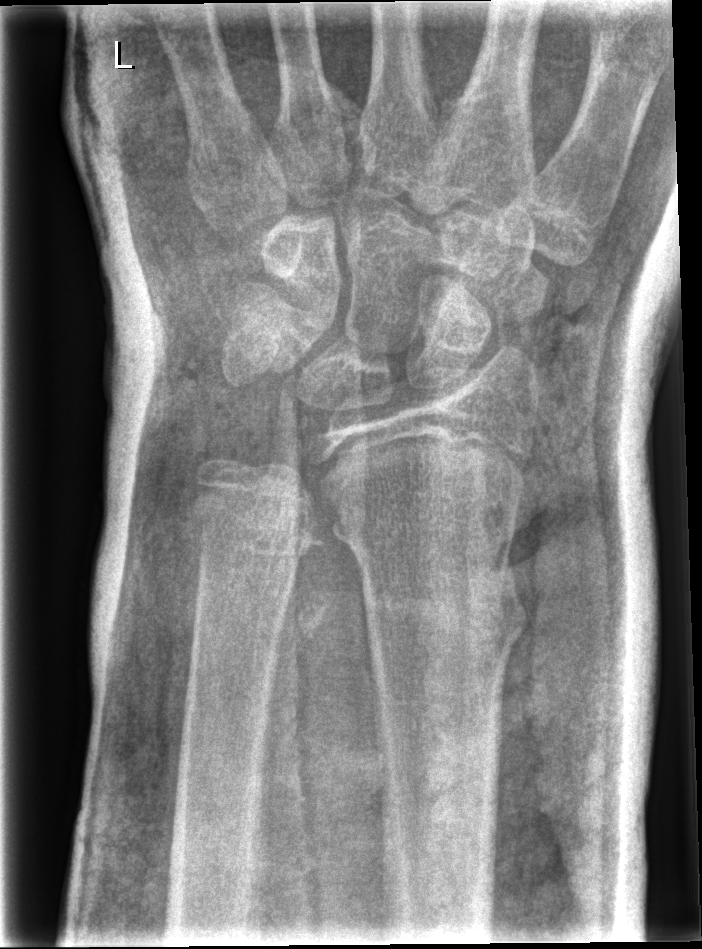

Lt pediatric wrist radiograph · AP projection · girl, 11.7 yo · cast in situ · 101.1 mm image width:
Bone fractures — bbox(321, 487, 534, 666) bbox(184, 504, 313, 576).
AO/OTA classification: 23r-M/2.1; 23u-E/2.1.